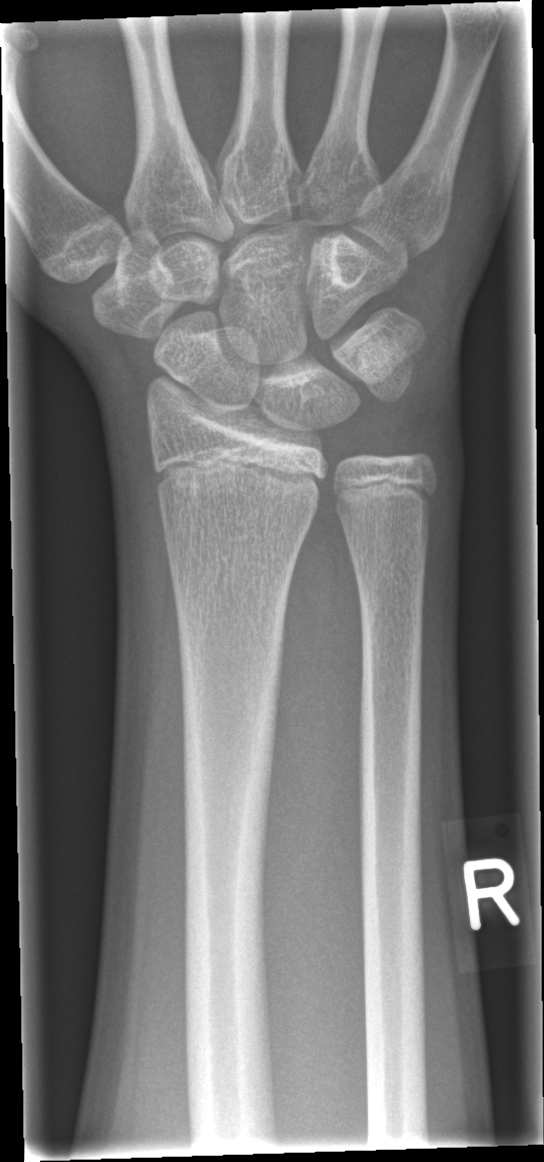
Right wrist plain film · AP · age 14.1 y, girl
Findings: Fx: none.